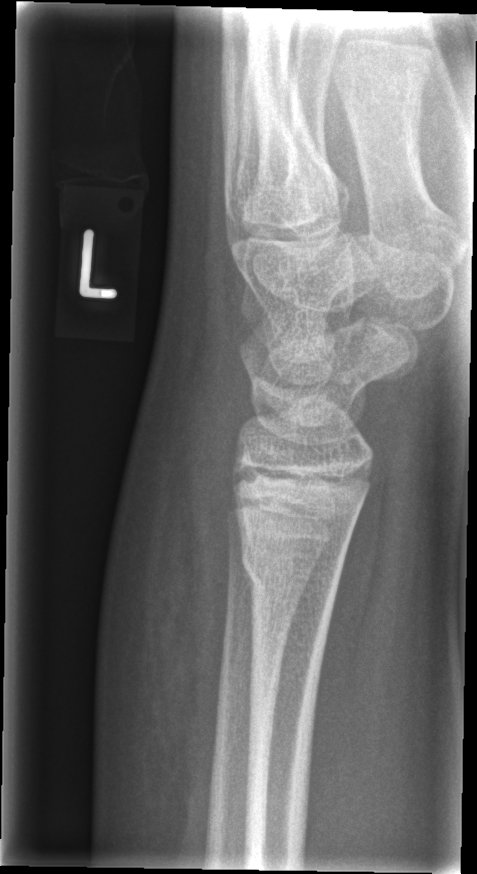

Lat view | L pediatric wrist radiograph | 12.9-year-old boy | image size 477x874
Q: Is there soft-tissue abnormality?
A: Soft tissue abnormality identified at [x1=99, y1=387, x2=237, y2=819]
Q: Is there a fracture?
A: One fracture at [x1=235, y1=519, x2=356, y2=598]